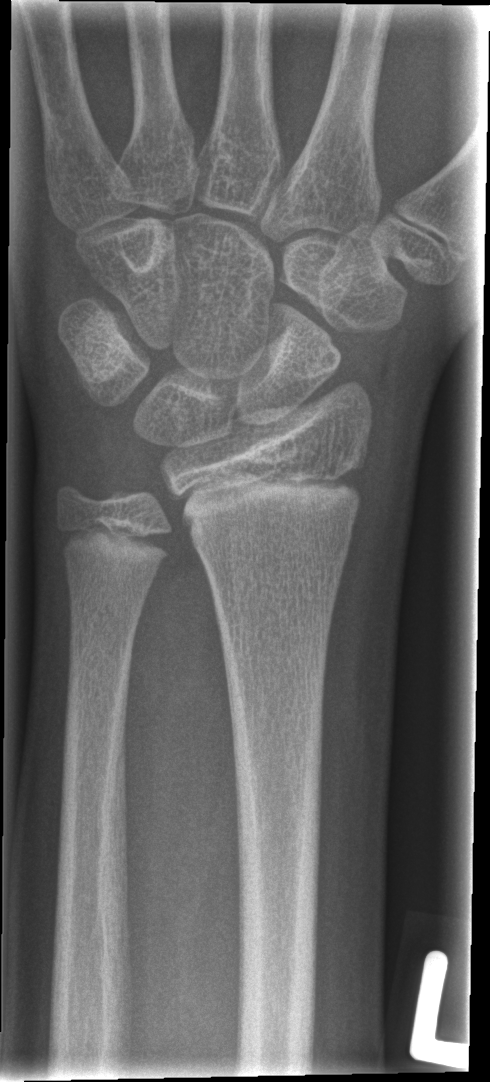 Left wrist XR; PA/AP; acquired on Siemens; image size 490x1082
• Fracture: none labeled.